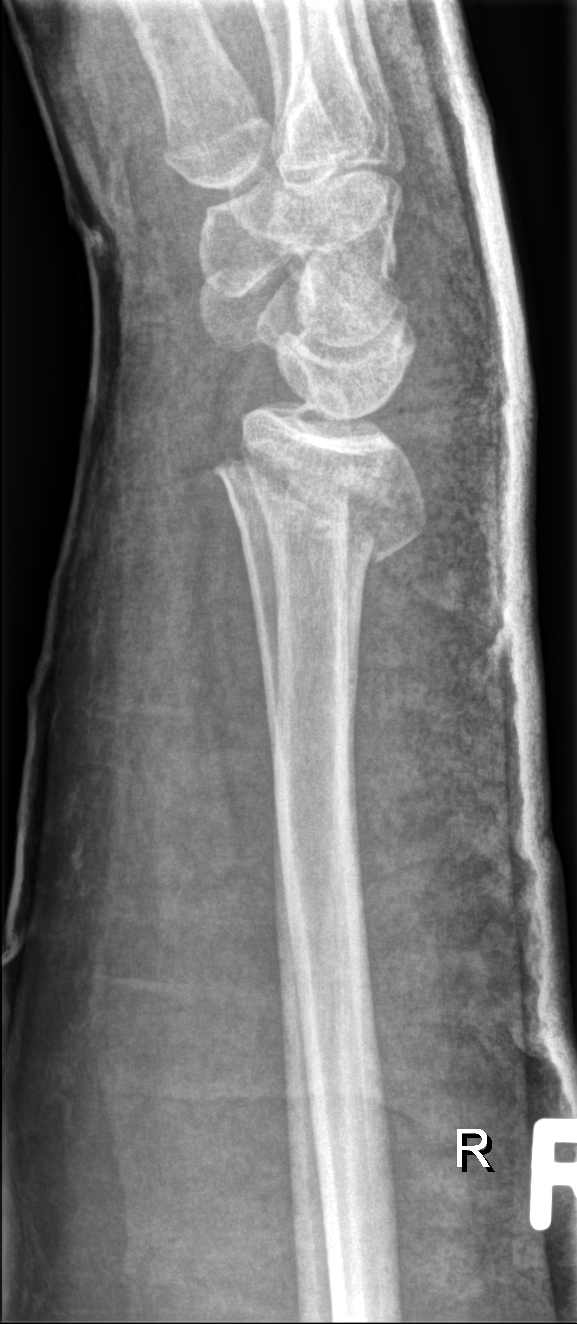 Right wrist plain film; lat; pediatric patient (female, age 14.9); cast in situ; 83.1 mm image width
(pixel coordinates, top-left origin, xyxy)
fracture = 1 @ (210, 439, 433, 573)
AO code = 23r-M/3.1; 23u-E/7